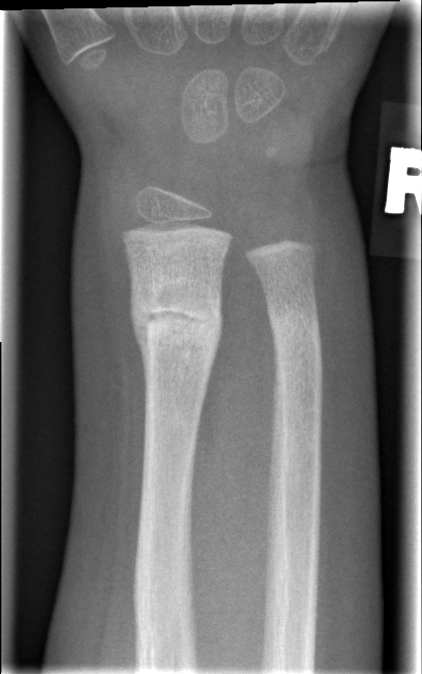

Rt wrist radiograph · posteroanterior · girl, 2.8 yo · acquired on Siemens · image width 60.8 mm:
• Fx: [127, 283, 226, 367] [266, 302, 323, 360].
• Periosteal thickening — [132, 277, 149, 372].
• Reduced bone mineral density.